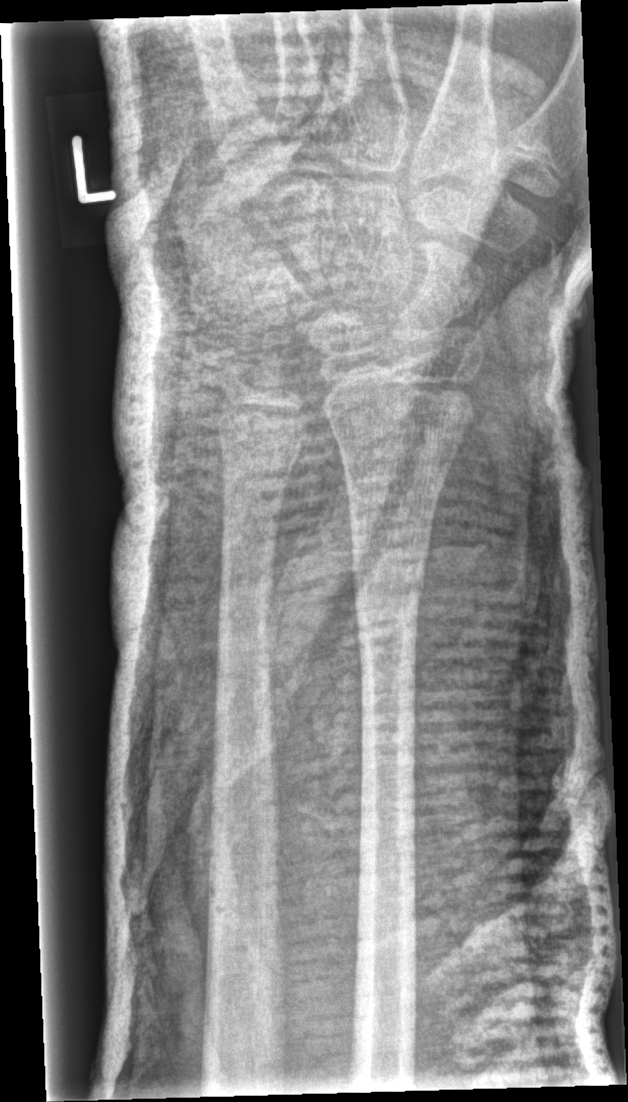

Lt wrist X-ray · PA/AP · girl, 10 yo · cast in situ · detector: Siemens:
- Coordinates are [x1, y1, x2, y2] in image pixels.
- Fracture — <350,564>-<425,650>.
- AO/OTA classification: 22r-D/2.1.